PA projection | L wrist X-ray | 9.5y M | subsequent exam | cast present.
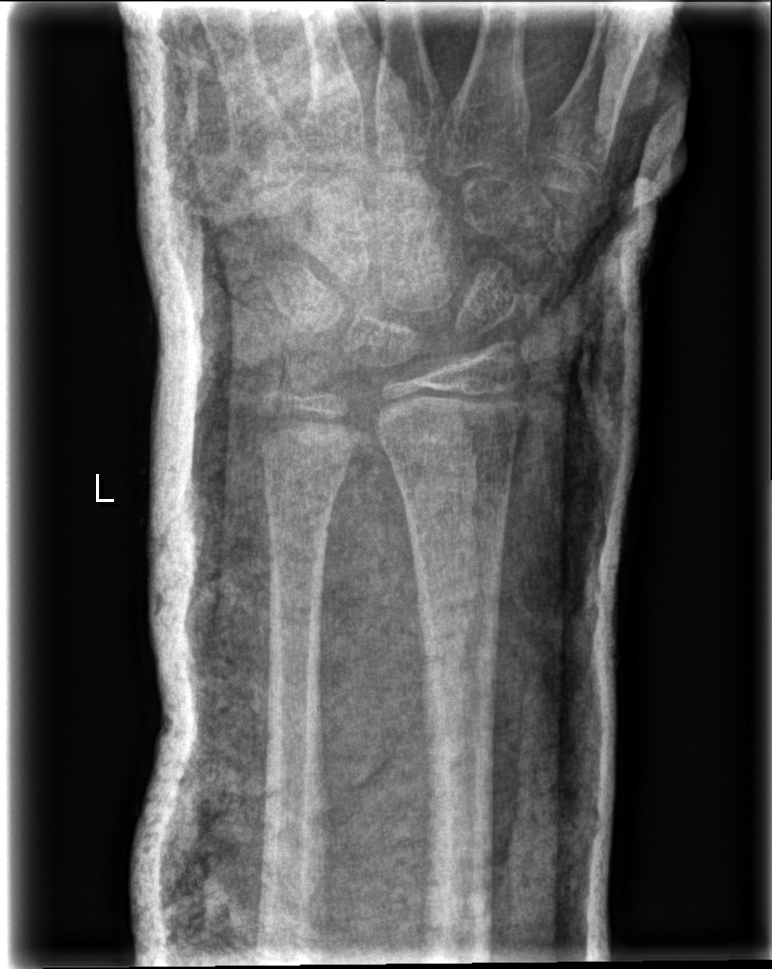
Bone fracture = 1 @ (left=258, top=454, right=350, bottom=518)
AO classification = 22r-D/2.1; 23u-M/2.1